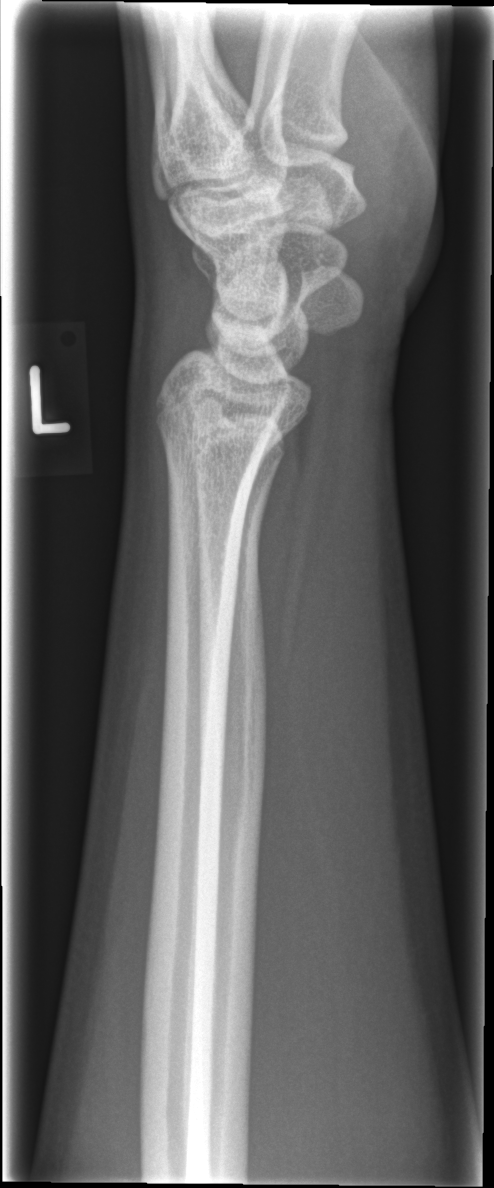
Lt wrist XR | lat view
Fx: none.